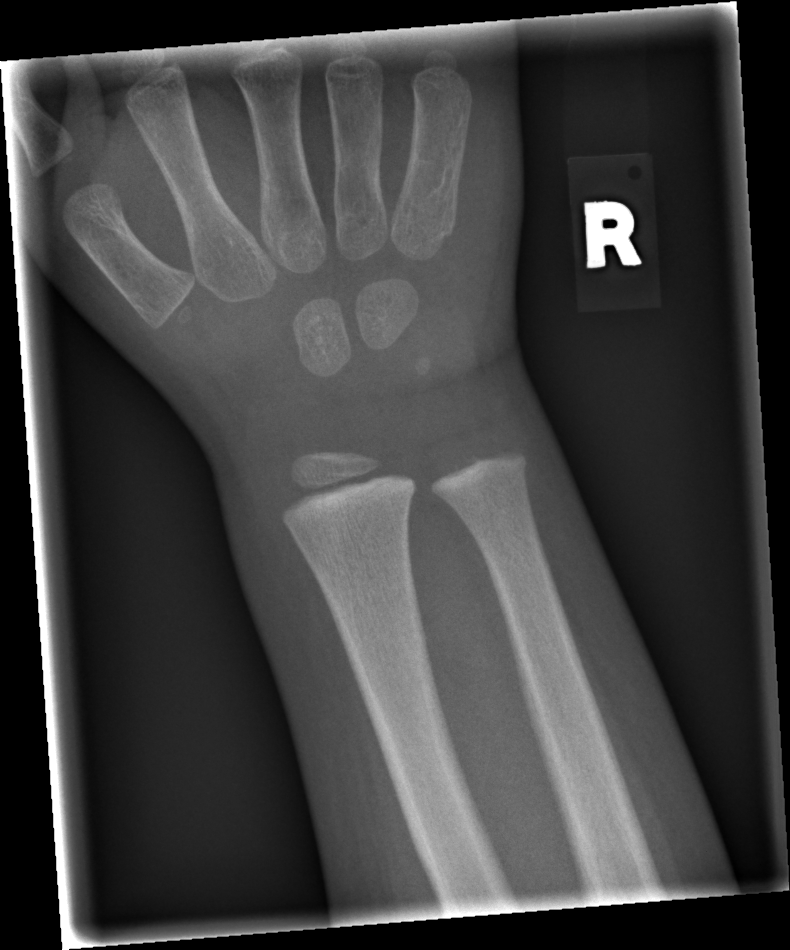
R wrist X-ray; PA projection
FINDINGS — No Fx annotated.